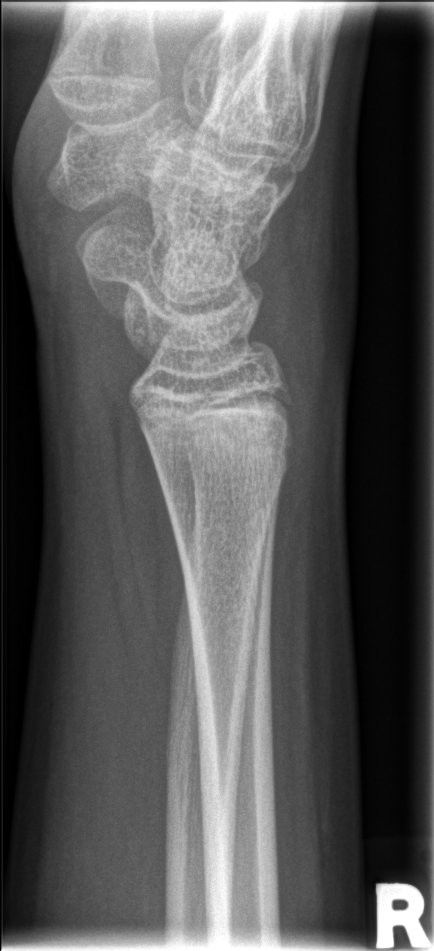 Lateral view | right pediatric wrist radiograph | pediatric patient (boy, age 13.8) | image size 434x951
Fx = 1 @ 150 426 299 485
AO classification = 23r-M/2.1